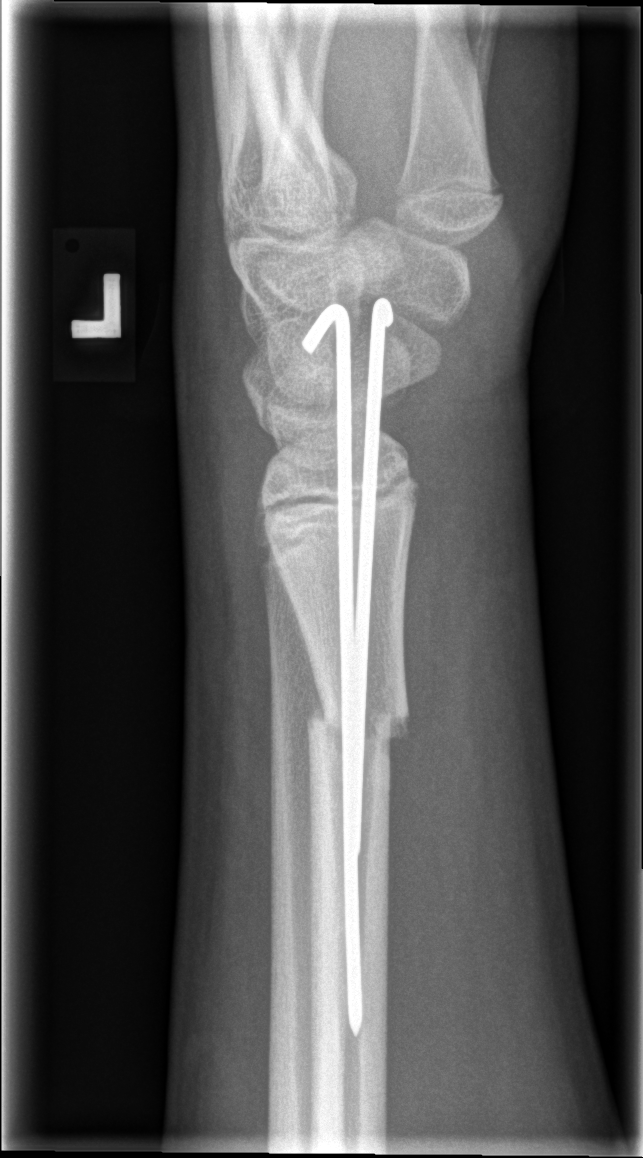
Lt wrist XR | lateral | age 12.7 y, boy | follow-up study:
Fracture = 1 @ 304 698 412 758
AO classification = 23r-M/3.1; 23u-E/7
Metal = 1 @ 299 296 397 1038